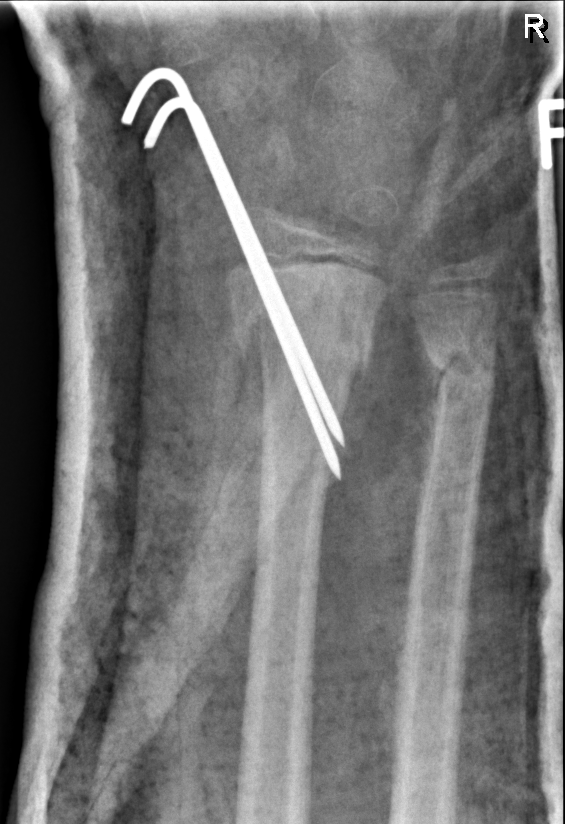 Right pediatric wrist radiograph; PA/AP projection; pediatric patient (male, age 7.8); follow-up; cast in situ; detector: Siemens.
FINDINGS: Metallic implant — bbox(121, 67, 345, 481). AO code 23-M/3.1. Fractures — bbox(226, 297, 378, 383), bbox(417, 318, 502, 411).